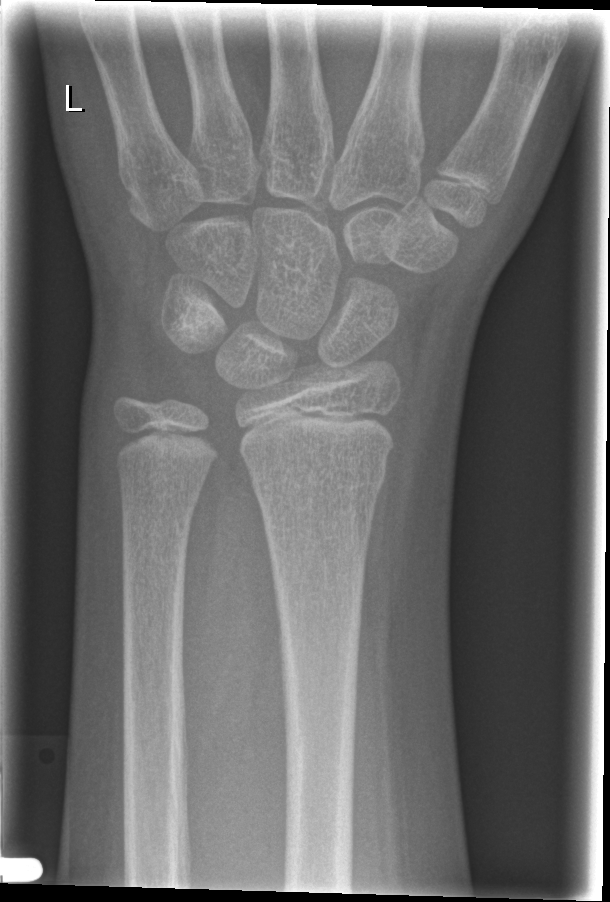
Left pediatric wrist radiograph; AP
fracture = <244,453>-<389,510>
AO classification = 23r-M/2.1